Lt plain radiograph of the wrist, AP projection, cast in situ, Siemens, 104.5 mm image width, image size 726x997. 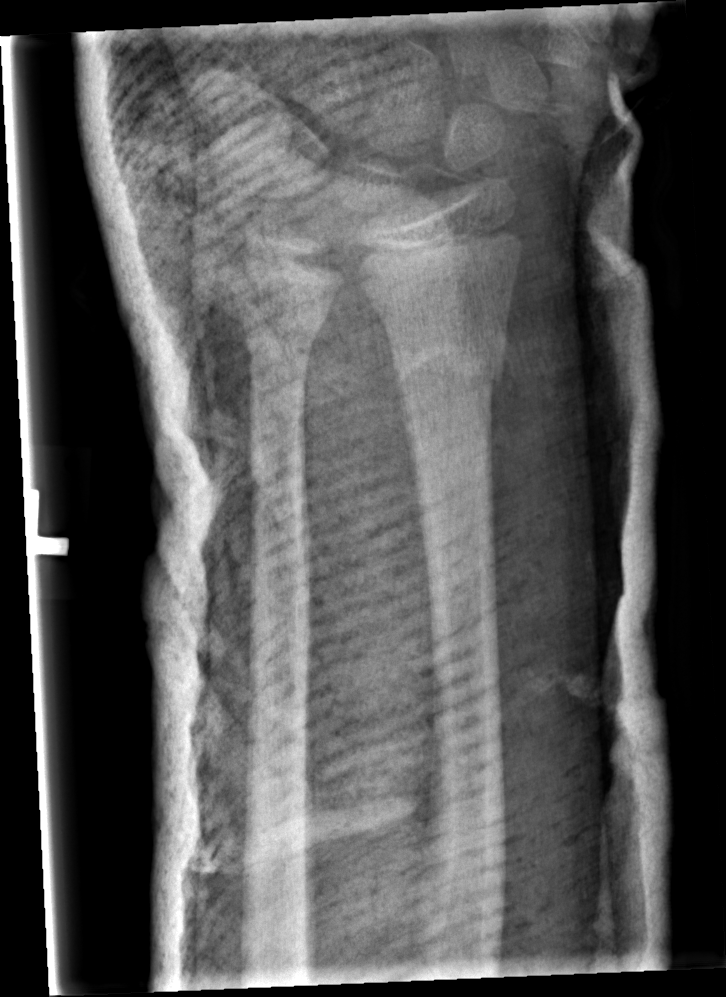

Q: Any fracture seen?
A: Bone fractures — bbox(231, 285, 336, 350) bbox(384, 345, 508, 398)
Q: What is the AO/OTA classification?
A: Fracture classified AO/OTA 23r-M/3.1; 23u-M/2.1